R pediatric wrist radiograph · lateral · image size 553x890:

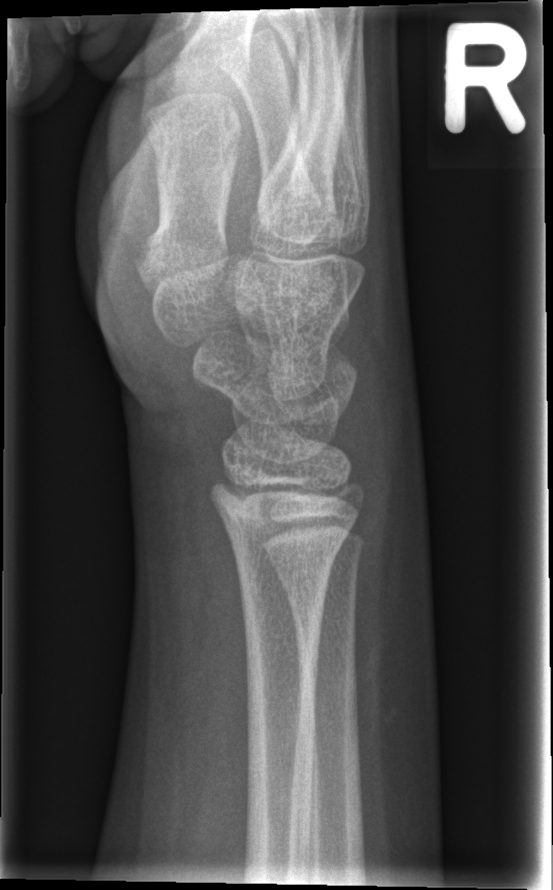
Fx: (231, 517, 352, 599)